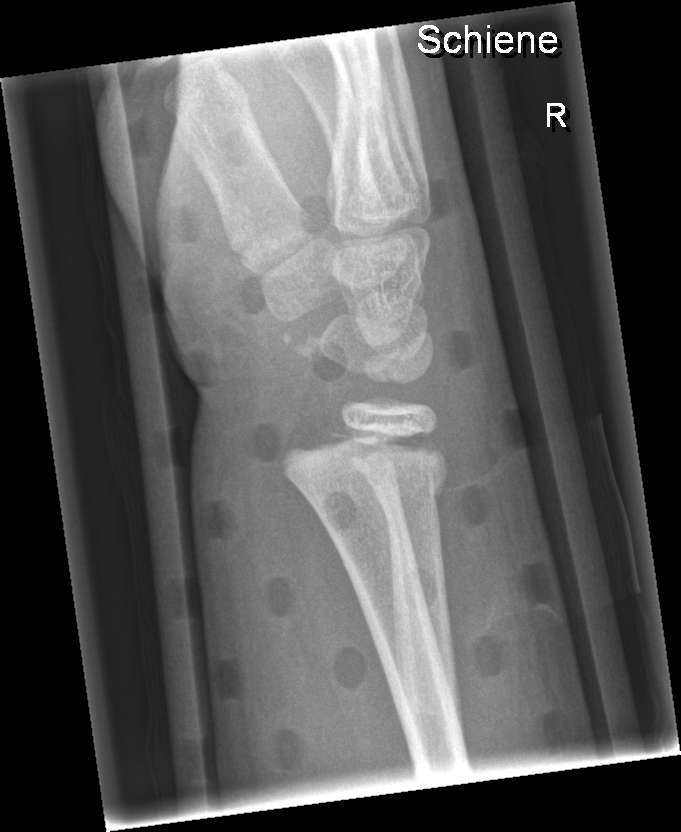
Lateral; R wrist XR; 98.1 mm image width
{
  "fracture": "1 @ 274 419 452 527"
}